Left wrist plain film, lat view, follow-up study, acquired on Siemens:

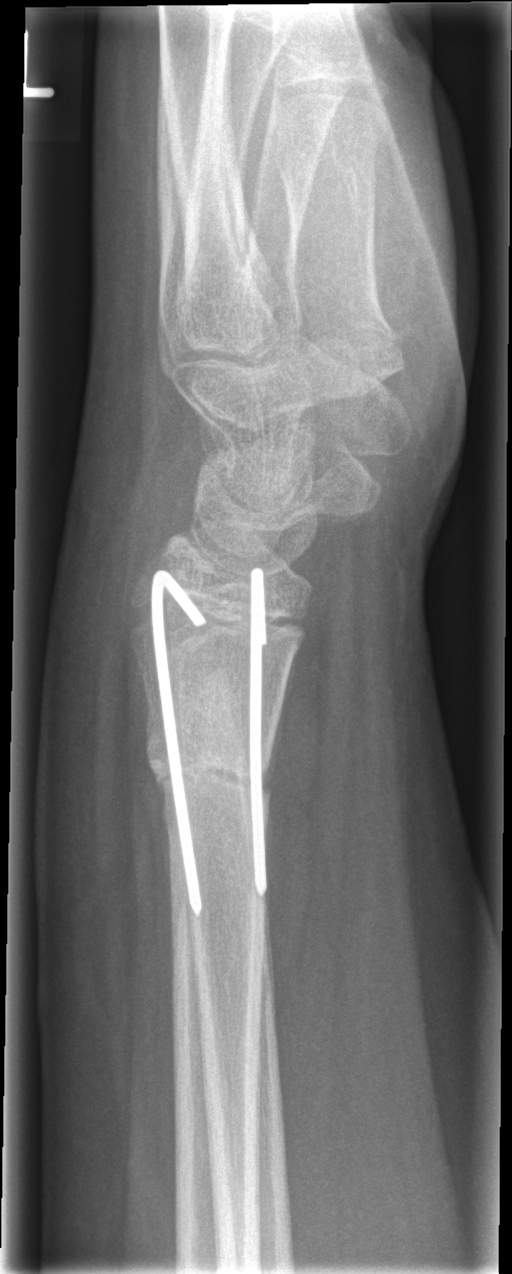 - Bounding boxes in image-pixel xyxy.
- Bone fracture identified at [x1=141, y1=667, x2=277, y2=830].
- Fracture classified AO/OTA 23-M/3.1; 23u-E/7.
- Metallic implant identified at [x1=153, y1=573, x2=209, y2=917] [x1=247, y1=568, x2=269, y2=898].